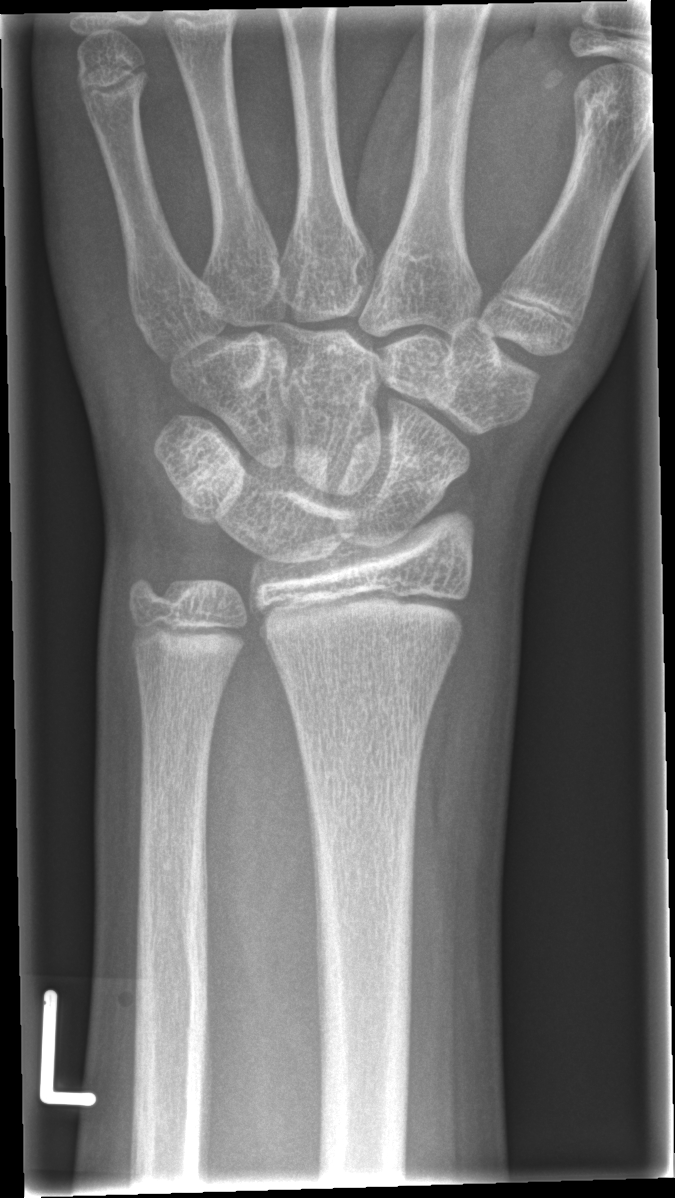 AP view, L wrist plain film, 14.2-year-old male, image 97.2 mm wide, image size 675x1198:
No fracture annotation.